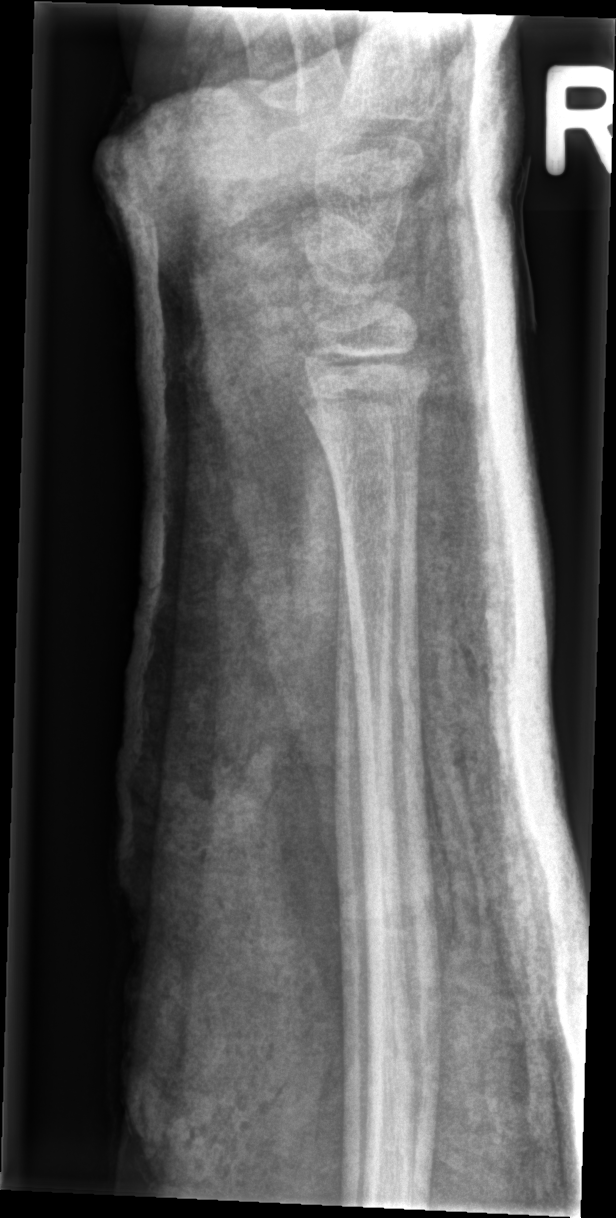
R wrist radiograph · lat view · follow-up study · cast in situ · acquired on Siemens.
Findings: Bone fracture identified at 290,358,436,420.